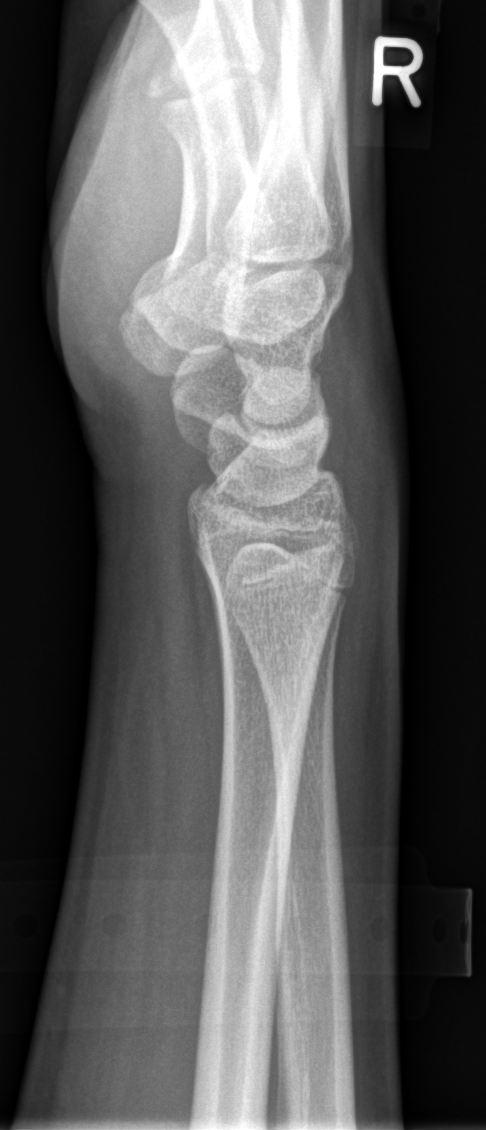 Lateral projection | R wrist X-ray | 15.2-year-old male:
FINDINGS: No fracture annotation.